PA, Lt wrist plain film, cast in situ.
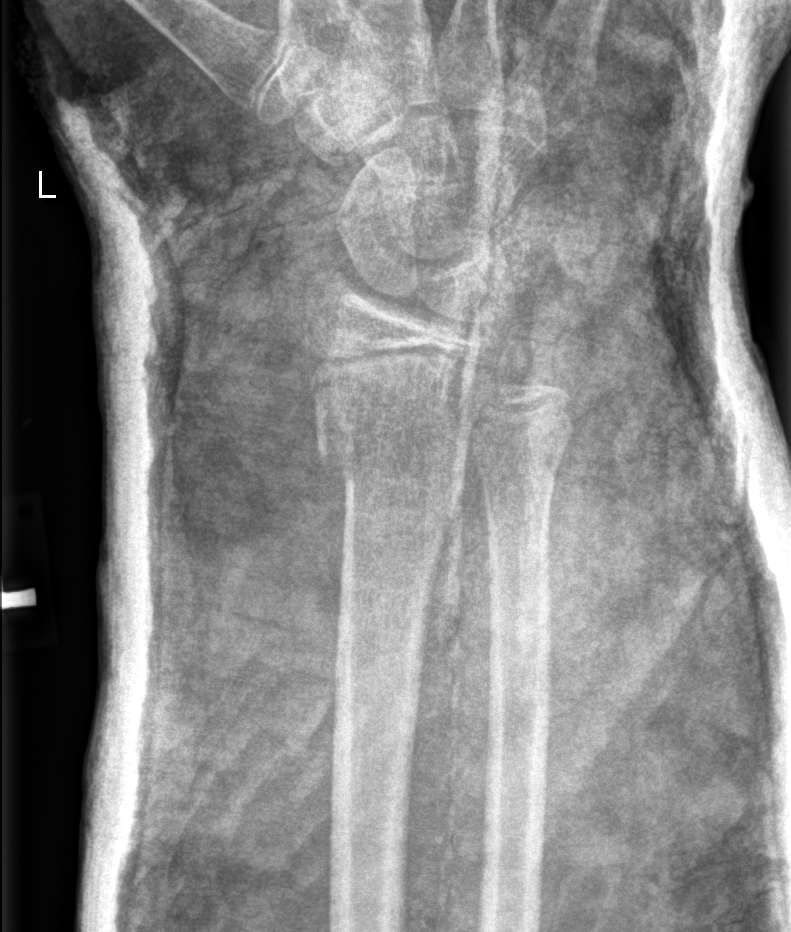

FINDINGS — AO code 23r-M/3.1; 23u-E/7. One fracture at (290, 363, 487, 550).